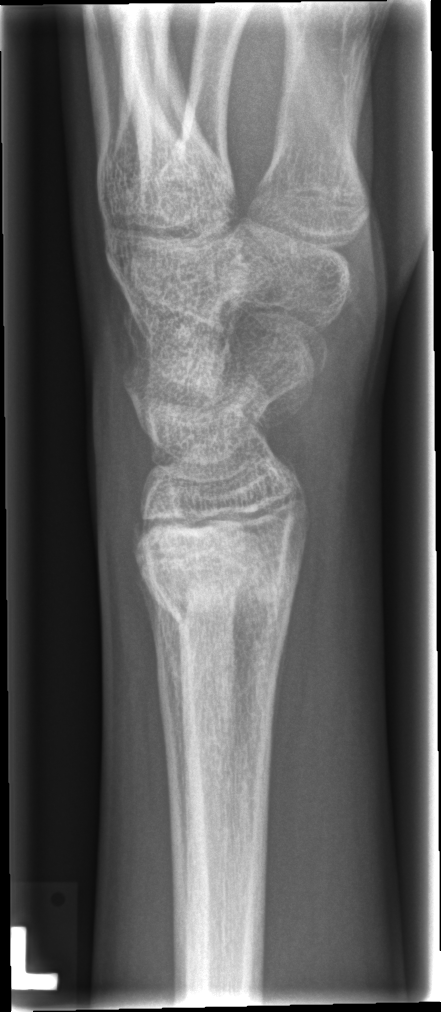
Lat projection; L wrist XR; follow-up; Siemens
FINDINGS: (coordinates are [x1, y1, x2, y2] in image pixels) One periosteal new bone at 147 590 186 823. Fx identified at 134 549 301 638. AO code 23r-M/3.1; 23u-E/7. Osteopenia.